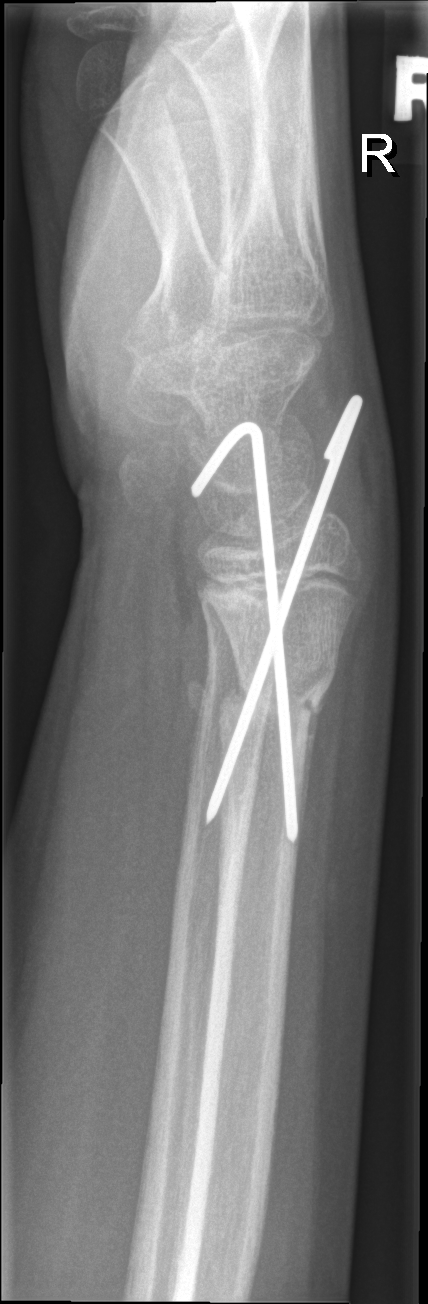 Rt plain radiograph of the wrist; lat —
Fracture classified AO/OTA 23r-M/3.1; 23u-E/1. Metallic implant identified at bbox(161, 406, 381, 855). One periosteal new bone at bbox(297, 671, 338, 851). Osteopenic. Fracture: bbox(218, 658, 339, 746).